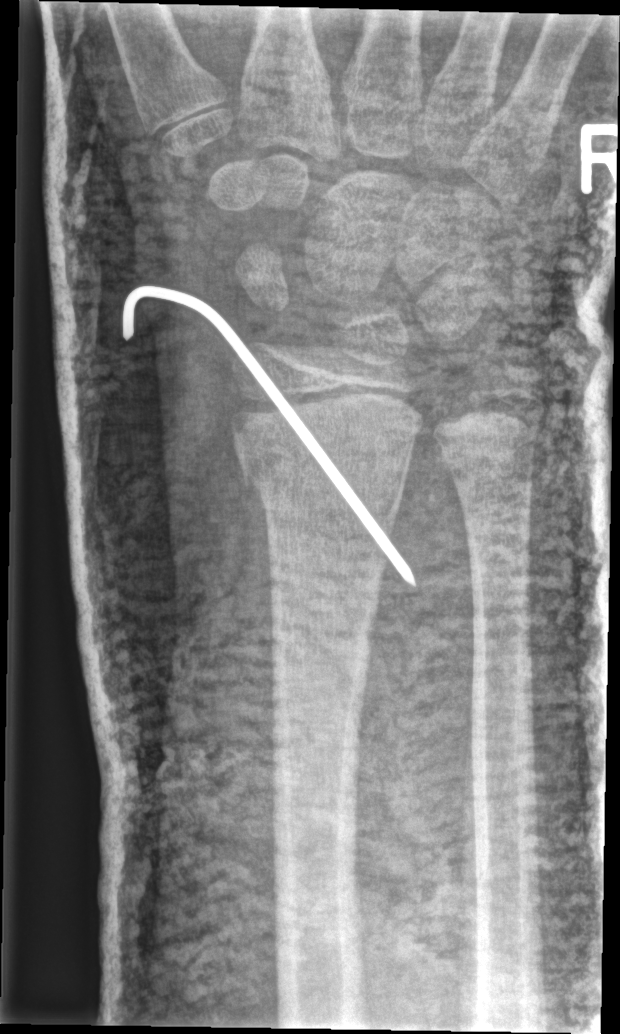 Right wrist pediatric wrist radiograph, PA/AP projection, in cast:
  # coordinates are [x1, y1, x2, y2] in image pixels
  ao: 23r-E/2.1
  fracture: 1 @ <236,404>-<414,514>
  metal: <125,288>-<418,589>